Left wrist pediatric wrist radiograph · PA · 13.8y M · index exam · Siemens —
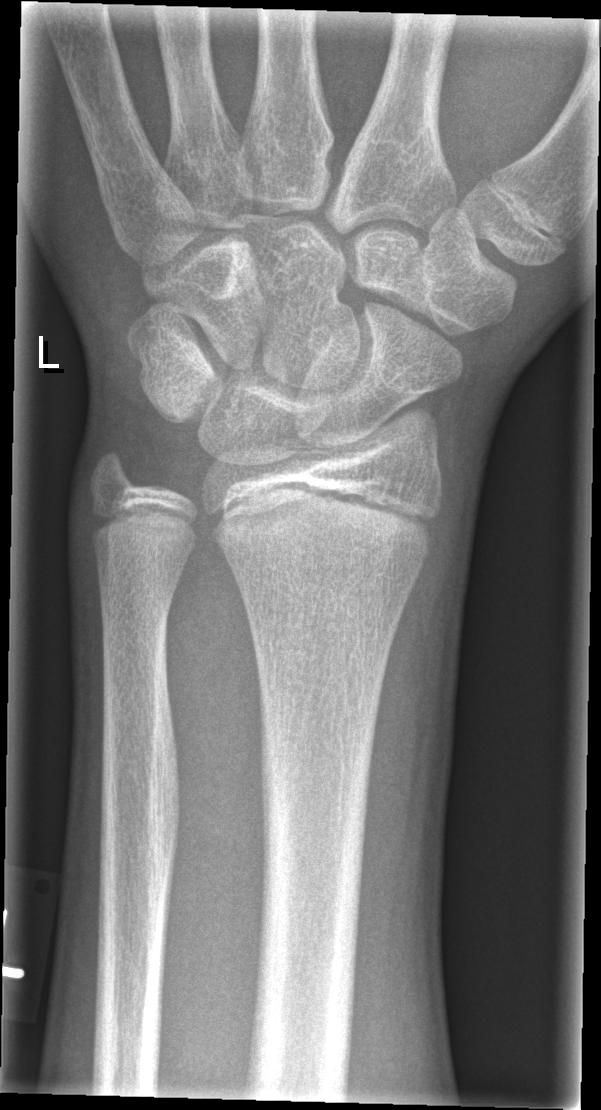
Fx: none.